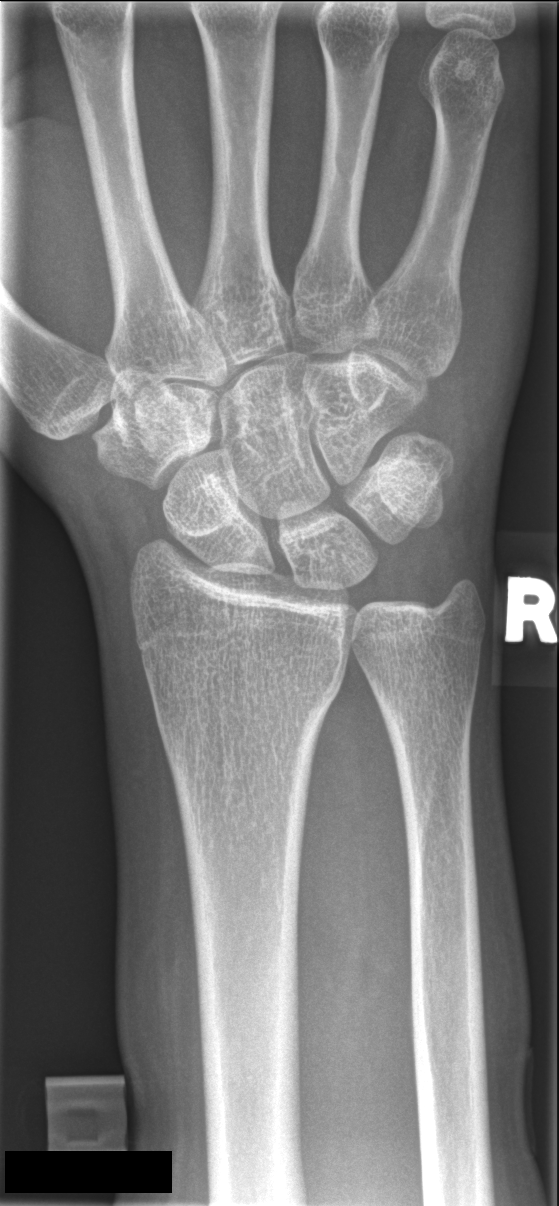

Right wrist radiograph; PA projection; girl, 16.9 yo; image size 559x1206 —
Q: Fracture present?
A: No fracture labeled